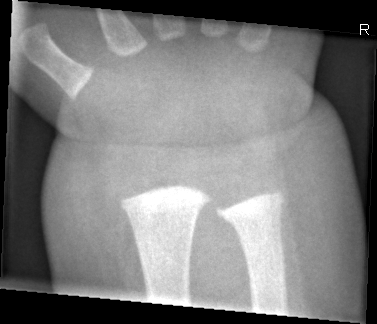

Posteroanterior · Rt pediatric wrist radiograph · 0.3-year-old boy —
- No Fx annotated.